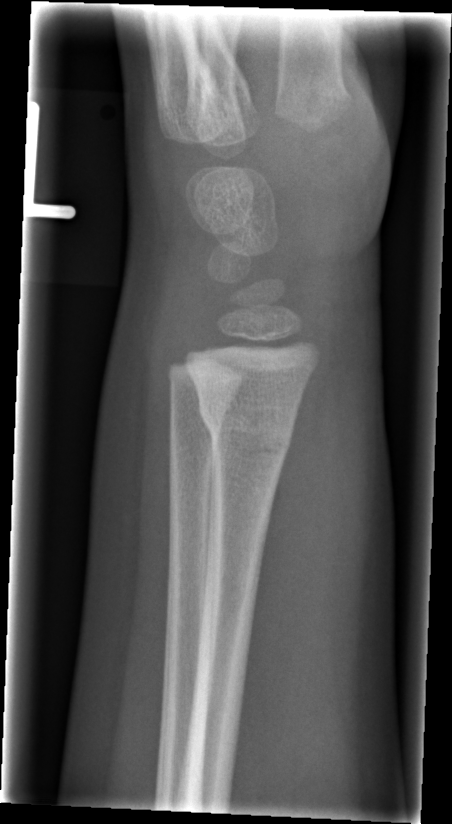 L wrist radiograph | lat projection | age 4.1 y, boy | 452x824:
• AO code 23-M/2.1.
• One soft-tissue finding at <235,353>-<397,760>.
• One bone fracture at <194,387>-<298,467>.